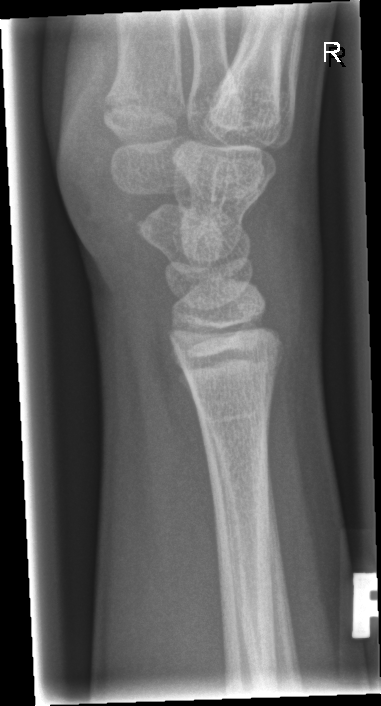
R wrist X-ray · lateral view · equivocal findings · 381 x 706 px:
Bone fracture: none labeled